Rt wrist radiograph, AP view.
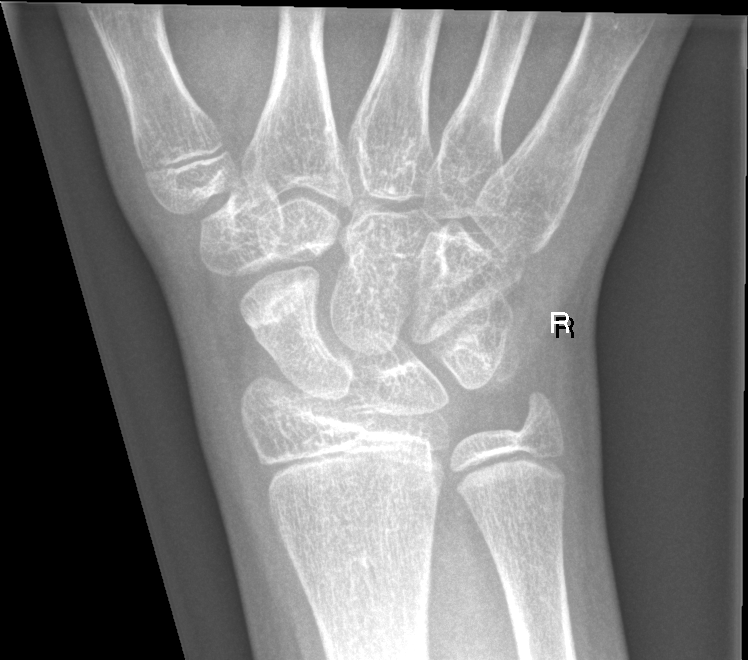

Q: Is there a fracture?
A: No Fx annotated